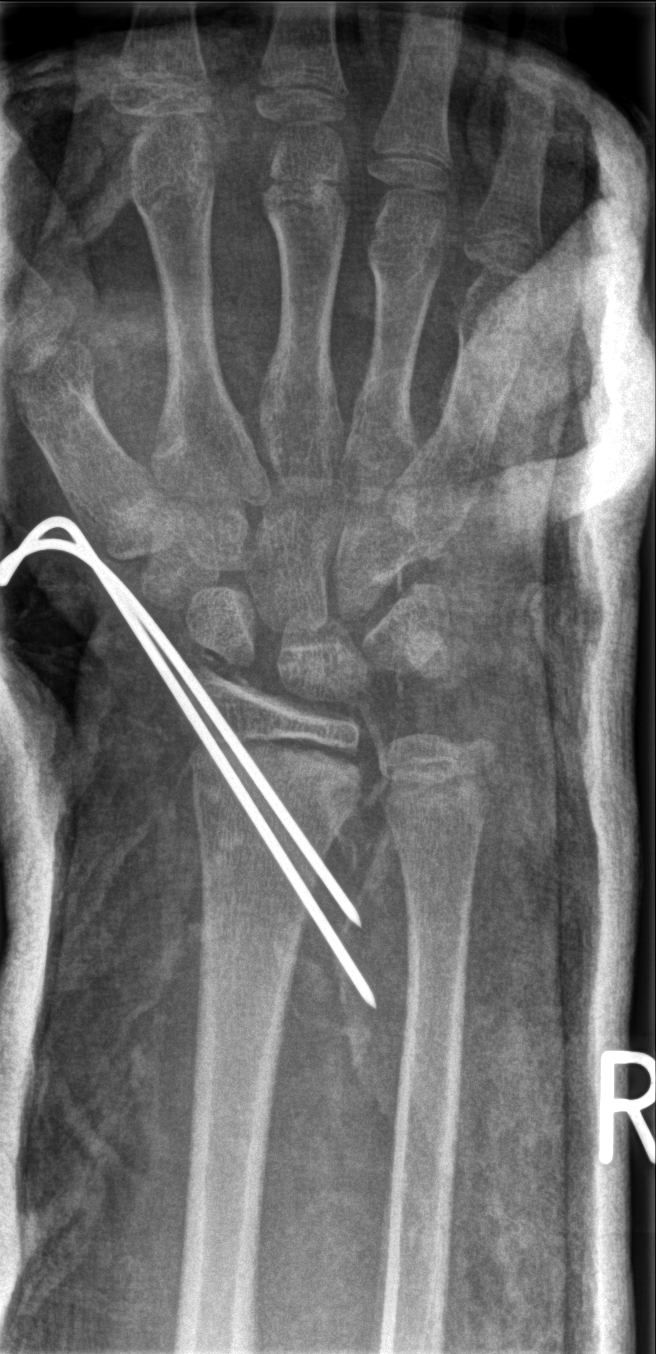

Rt wrist X-ray, PA view, age 12.6 y, boy, 94.5 mm image width
FINDINGS: Hardware identified at [2, 515, 378, 1014]. Fx: [188, 746, 371, 818].